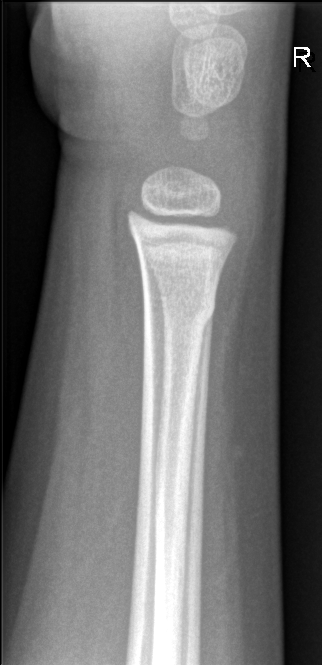

Lateral view; Rt plain radiograph of the wrist; 322 x 665 px
  # coordinates are [x1, y1, x2, y2] in image pixels
  fracture: 1 @ (left=142, top=293, right=218, bottom=329)